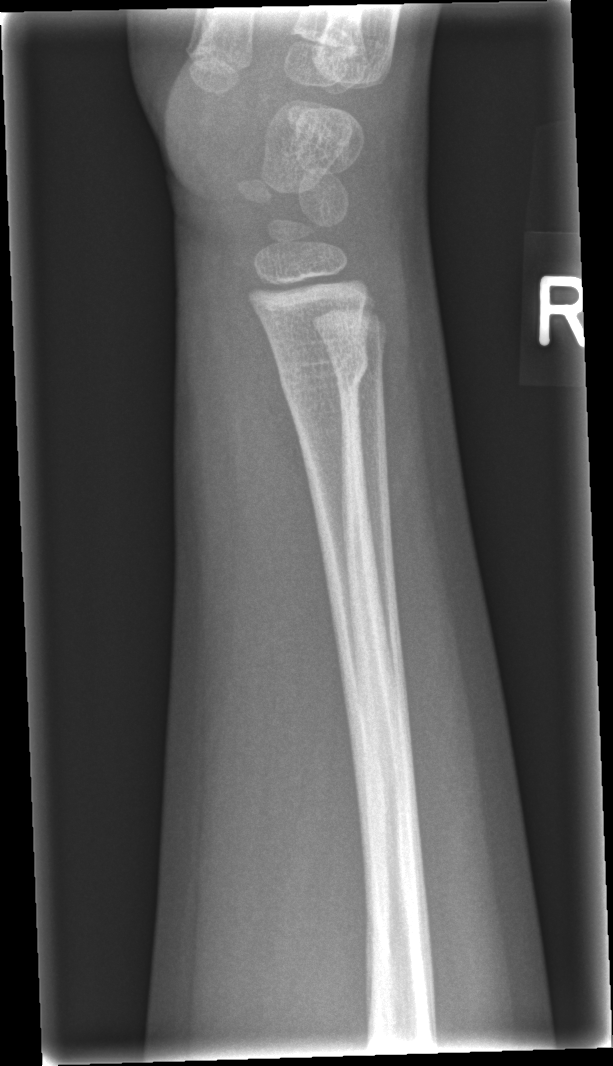 Lateral projection, right wrist pediatric wrist radiograph.
(boxes as x1,y1,x2,y2 (top-left / bottom-right, pixel units))
AO classification = 23r-M/2.1
Fx = 1 @ <274,342>-<372,404>